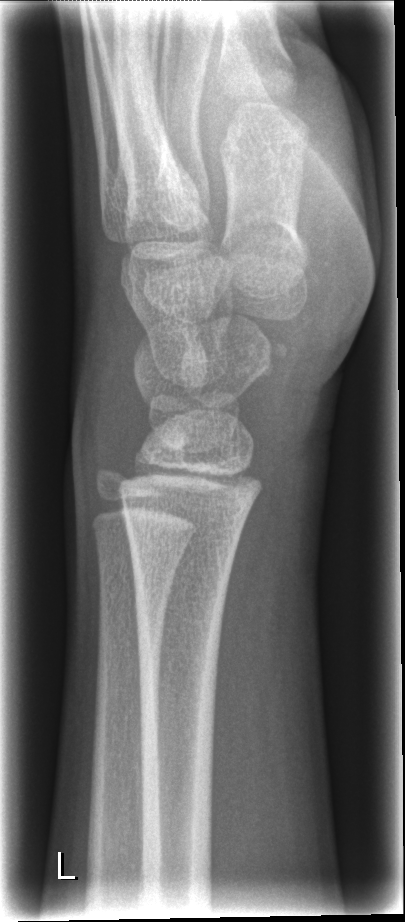
Left wrist radiograph | lat | pediatric patient (boy, age 10.6):
Q: Any fracture seen?
A: No Fx annotated